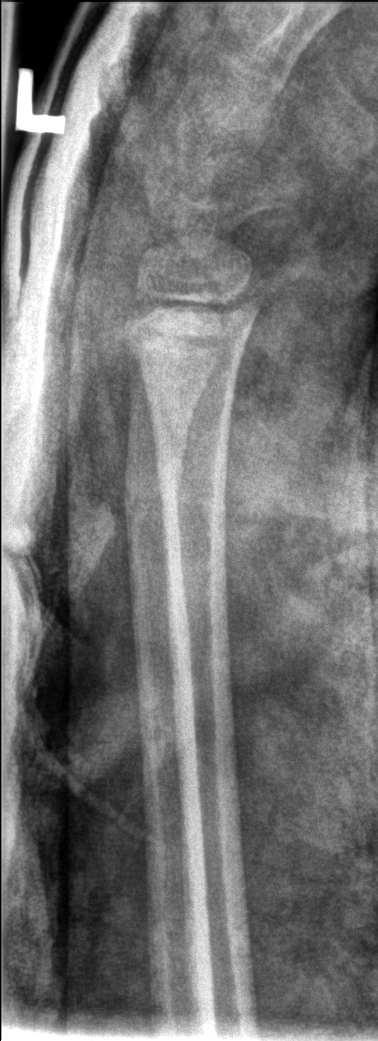 Lateral · L wrist radiograph · subsequent exam · imaged through cast —
Findings: (bounding boxes in image-pixel xyxy) One bone fracture at [x1=121, y1=441, x2=187, y2=547].